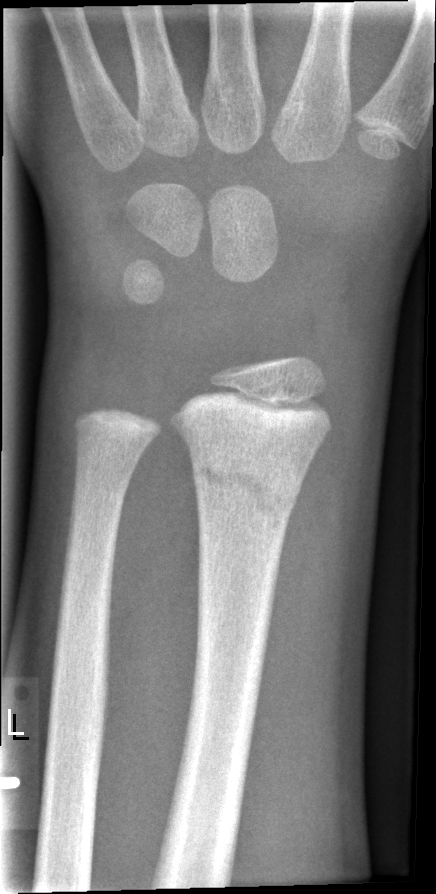 L wrist plain film; AP; 6.8-year-old boy; detector: Siemens:
FINDINGS: Fracture classified AO/OTA 23r-M/3.1. One fracture at 185 452 301 538.